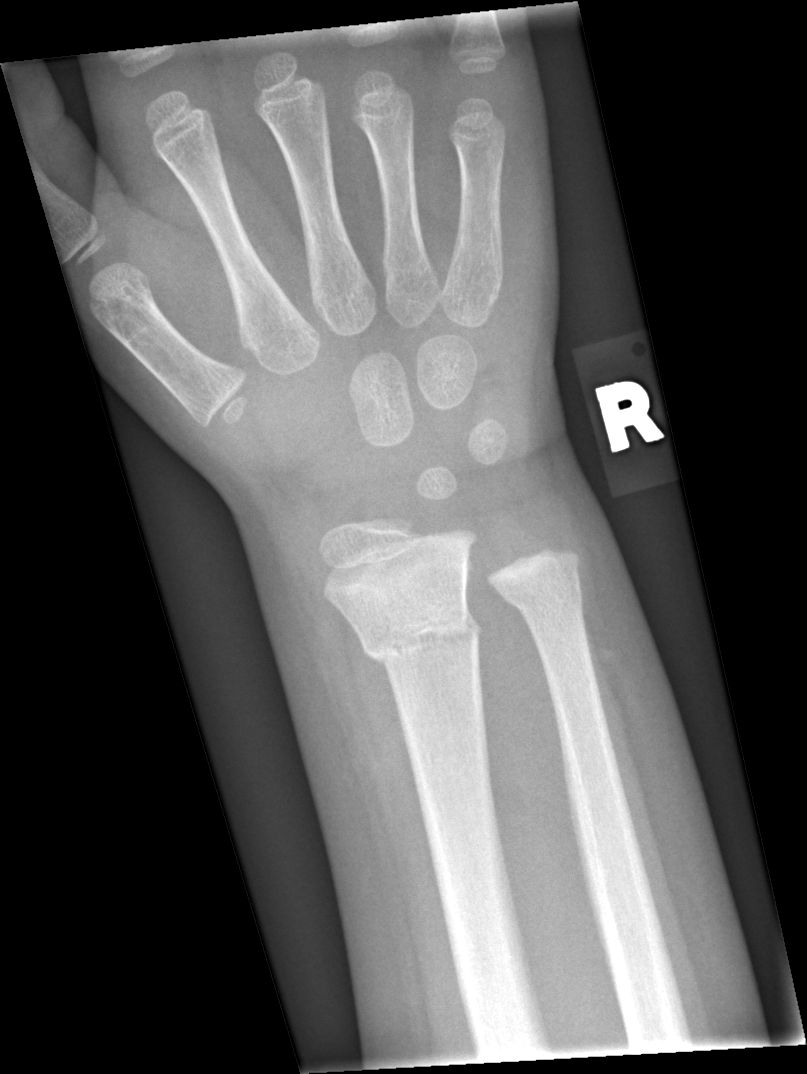 R wrist X-ray, AP.
Q: What is the AO/OTA classification?
A: AO/OTA classification: 23r-M/3.1; 23u-M/2.1
Q: Locate any fractures.
A: Bone fracture: <354,594>-<487,669>; <501,566>-<588,625>